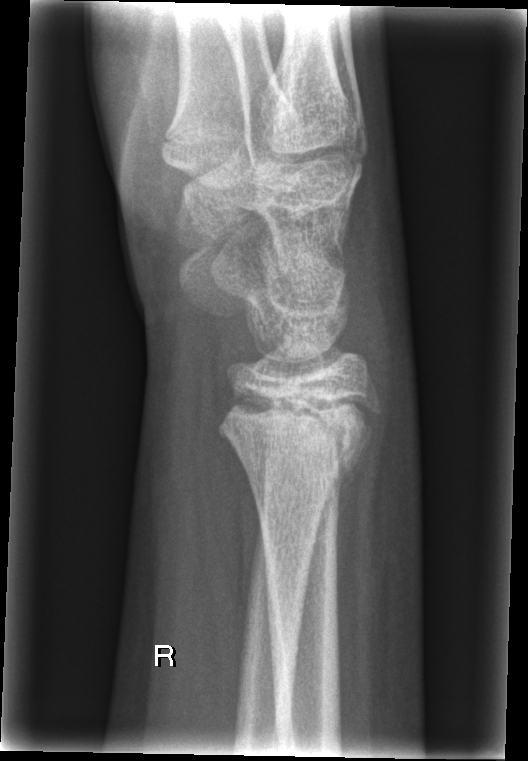

Right wrist pediatric wrist radiograph · lat projection · pediatric patient (female, age 13.4):
FINDINGS — Fracture identified at (210, 379, 386, 504). AO/OTA classification: 23r-E/2.1; 23u-E/7.